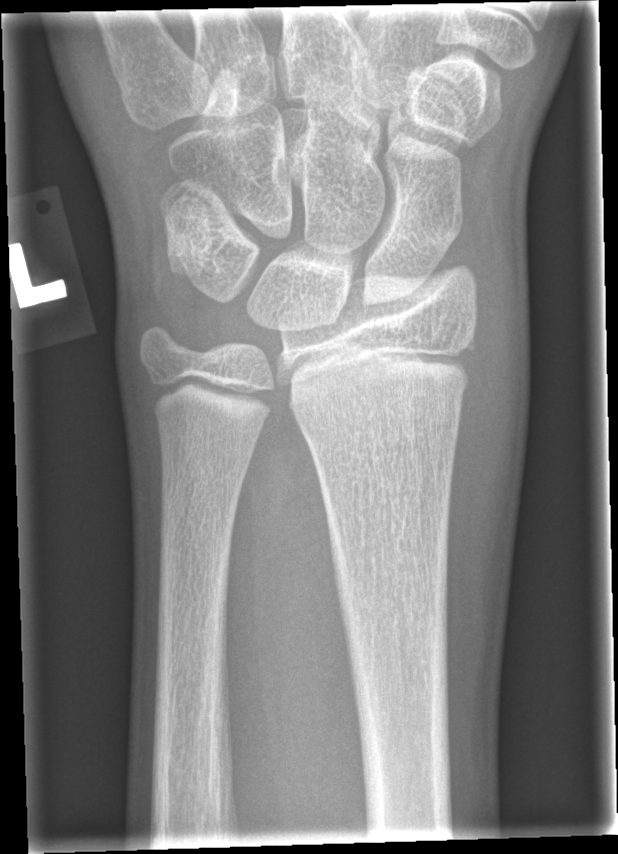 Frontal view; left wrist plain film; pediatric patient (male, age 14.1); findings marked uncertain by the reading radiologist; image 89.0 mm wide.
(boxes as x1,y1,x2,y2 (top-left / bottom-right, pixel units))
soft-tissue swelling = <444,213>-<529,510>
Fx = none labeled